L wrist X-ray | lateral | 445 x 964 px —

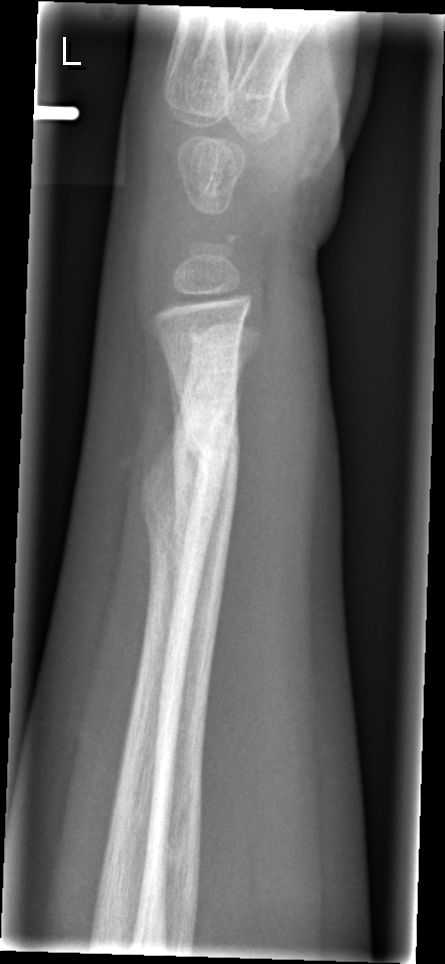

Bone variant — 135,418,227,566. Fx — 175,400,245,489. Periosteal new bone — 166,355,202,626. Reduced bone mineral density.